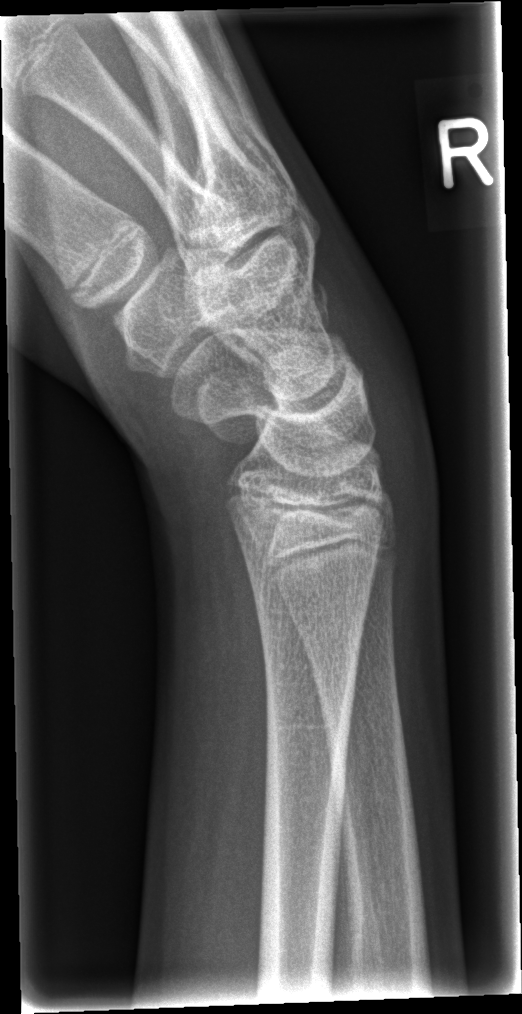
Lateral view, R plain radiograph of the wrist
Fracture: none labeled